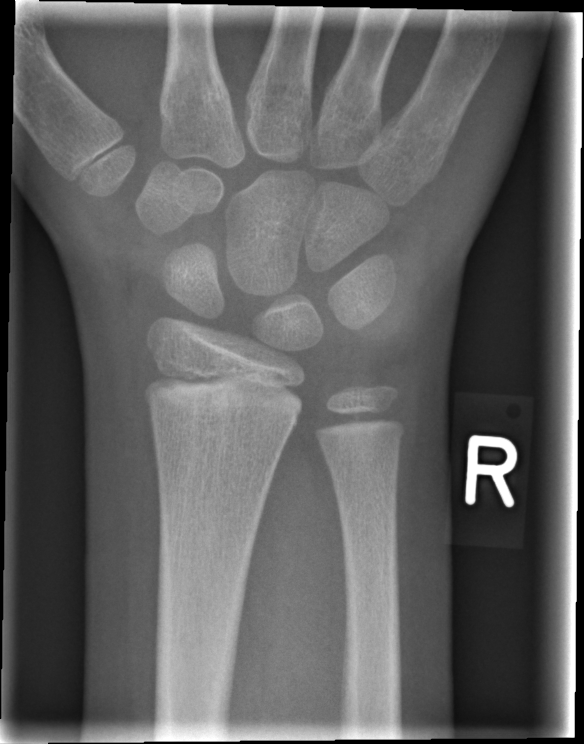

PA projection · right plain radiograph of the wrist · initial study · acquired on Siemens:
FINDINGS: Fracture: none labeled.